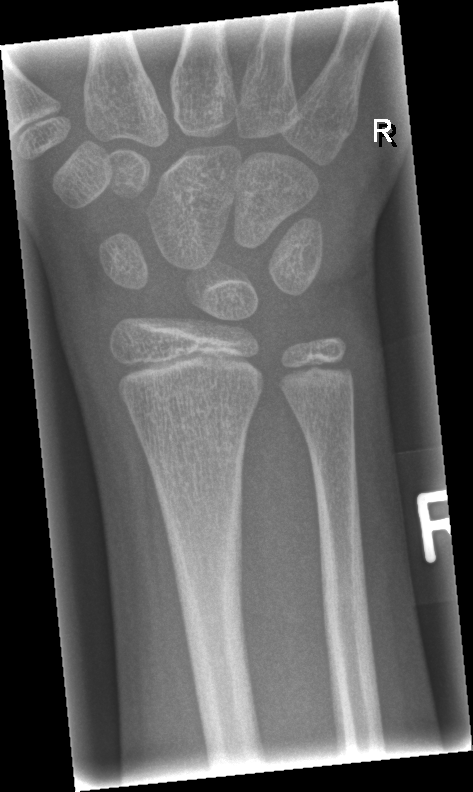

R plain radiograph of the wrist, PA/AP view, initial study:
Findings: No fracture bounding box.